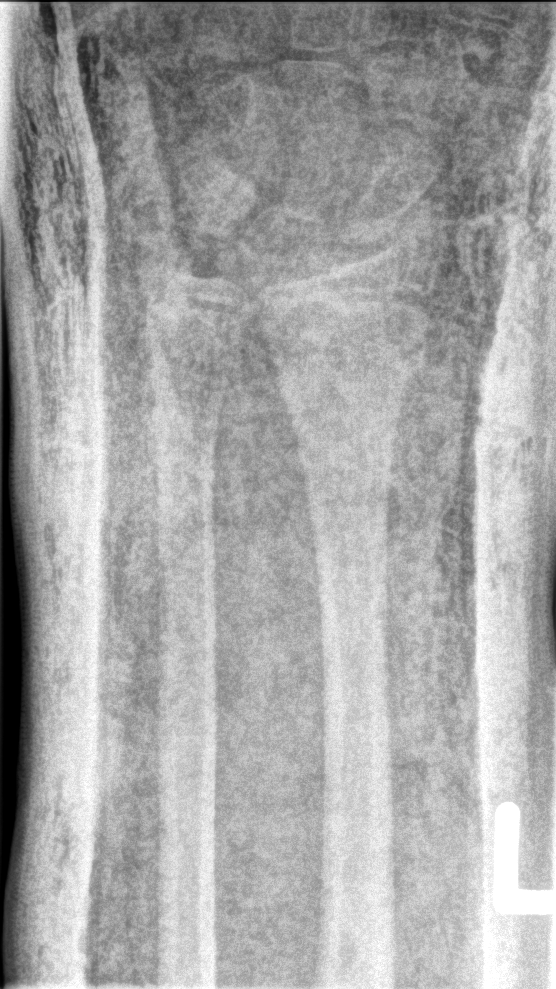 L wrist X-ray · PA/AP · 11.7y F —
(boxes as x1,y1,x2,y2 (top-left / bottom-right, pixel units))
Fracture = 260 319 431 387